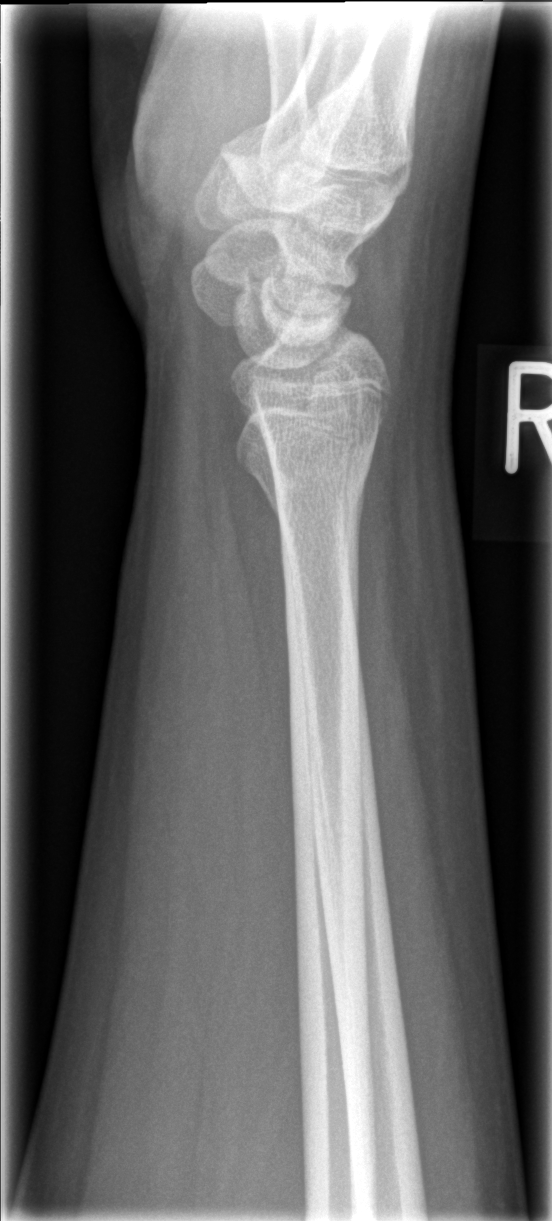 Lateral · right wrist plain film · age 16.1 y, boy · image 79.5 mm wide
Pixel coordinates, top-left origin, xyxy. Bone fracture identified at 260,431,382,542.